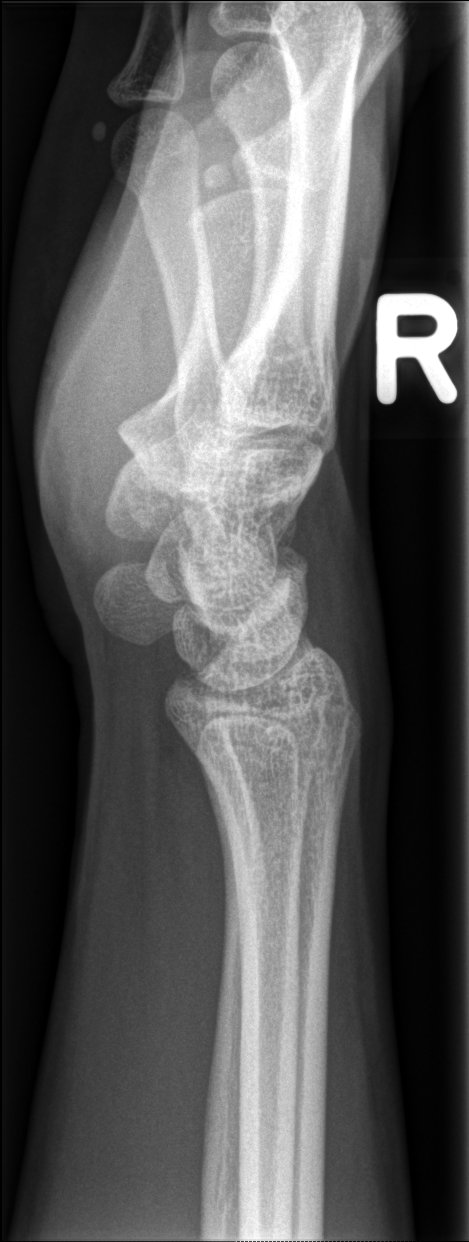 Rt wrist X-ray, lateral, initial study —
No fracture bounding box.